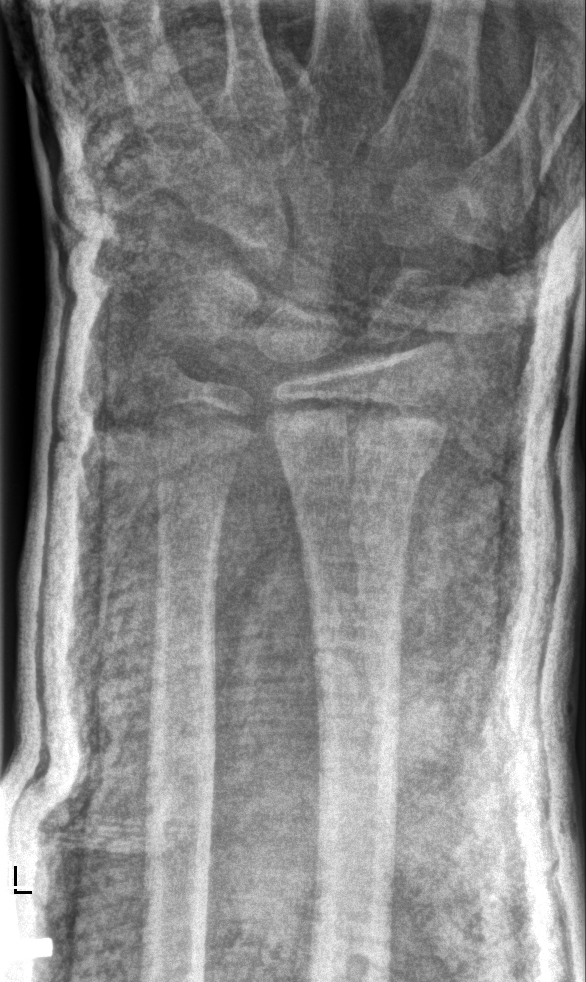

PA/AP projection, left wrist radiograph, imaged through cast, image 84.4 mm wide —
Coordinates are [x1, y1, x2, y2] in image pixels. Fracture classified AO/OTA 23r-E/2.1. Bone fracture — bbox(276, 414, 443, 496).